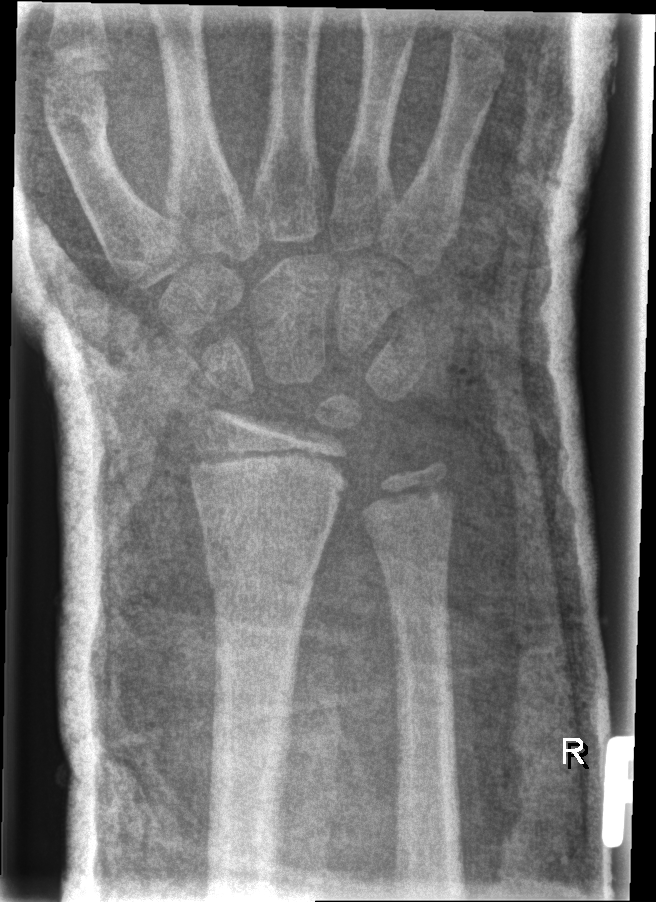

PA projection, right wrist X-ray, cast present
AO code = 23r-M/3.1
Bone fracture = bbox(197, 530, 331, 600)